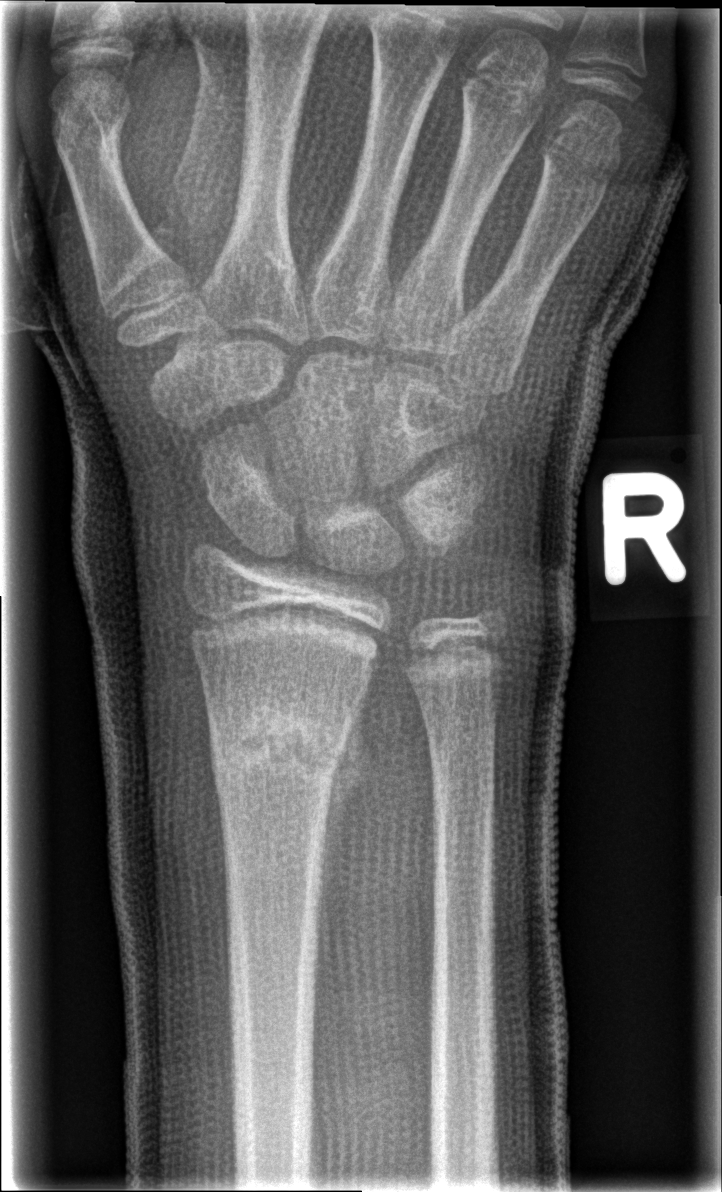 Posteroanterior projection, Rt wrist radiograph, pediatric patient (male, age 12.6), in cast.
Fracture — 209,720,348,788.